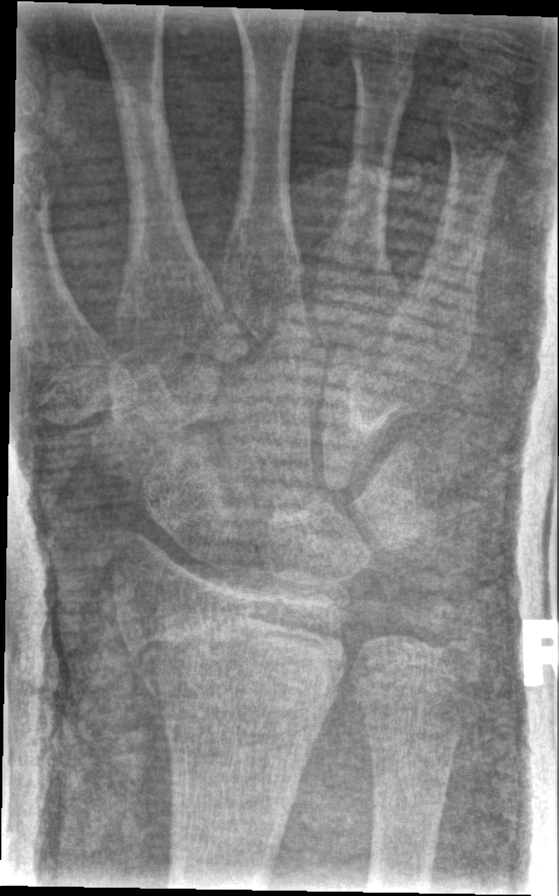 PA/AP, Rt plain radiograph of the wrist, subsequent exam:
FINDINGS — (pixel coordinates, top-left origin, xyxy) Bone fracture: [x1=116, y1=594, x2=354, y2=710]; [x1=415, y1=593, x2=489, y2=671].